Posteroanterior projection | L wrist radiograph | detector: Siemens. 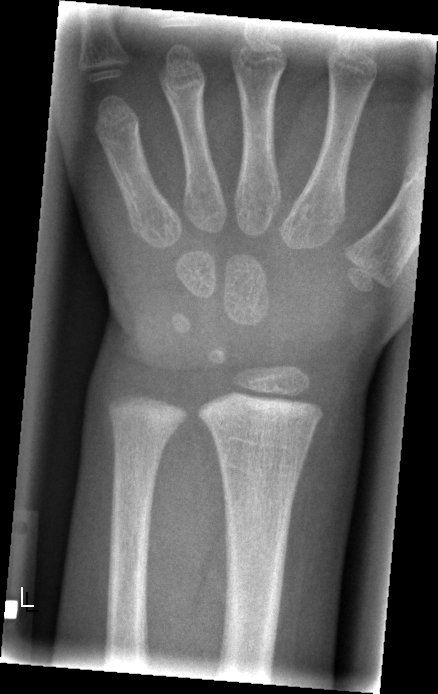 Q: Is there a fracture?
A: Fracture: none labeled